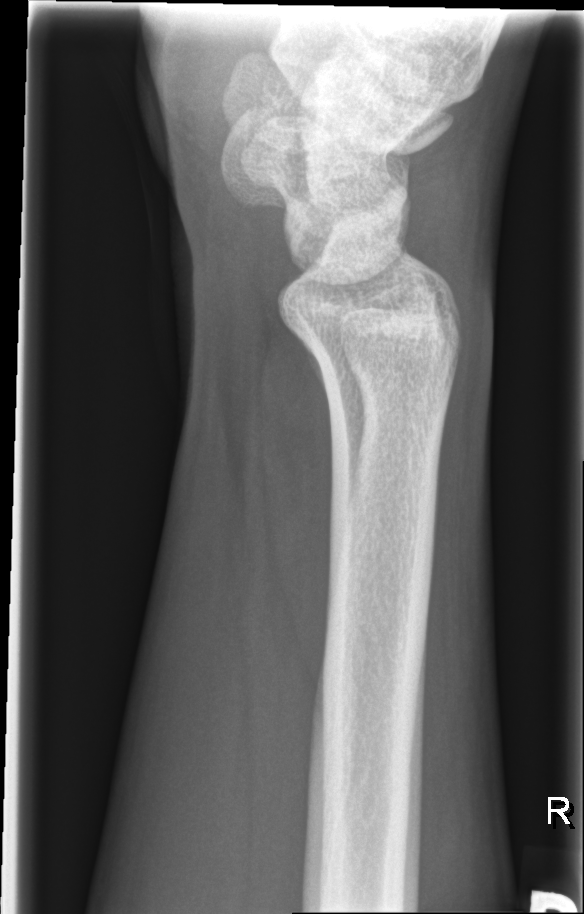
Lateral projection; right wrist plain film; age 17 y, boy; presentation radiograph; Siemens; image width 84.1 mm
Fx: none.